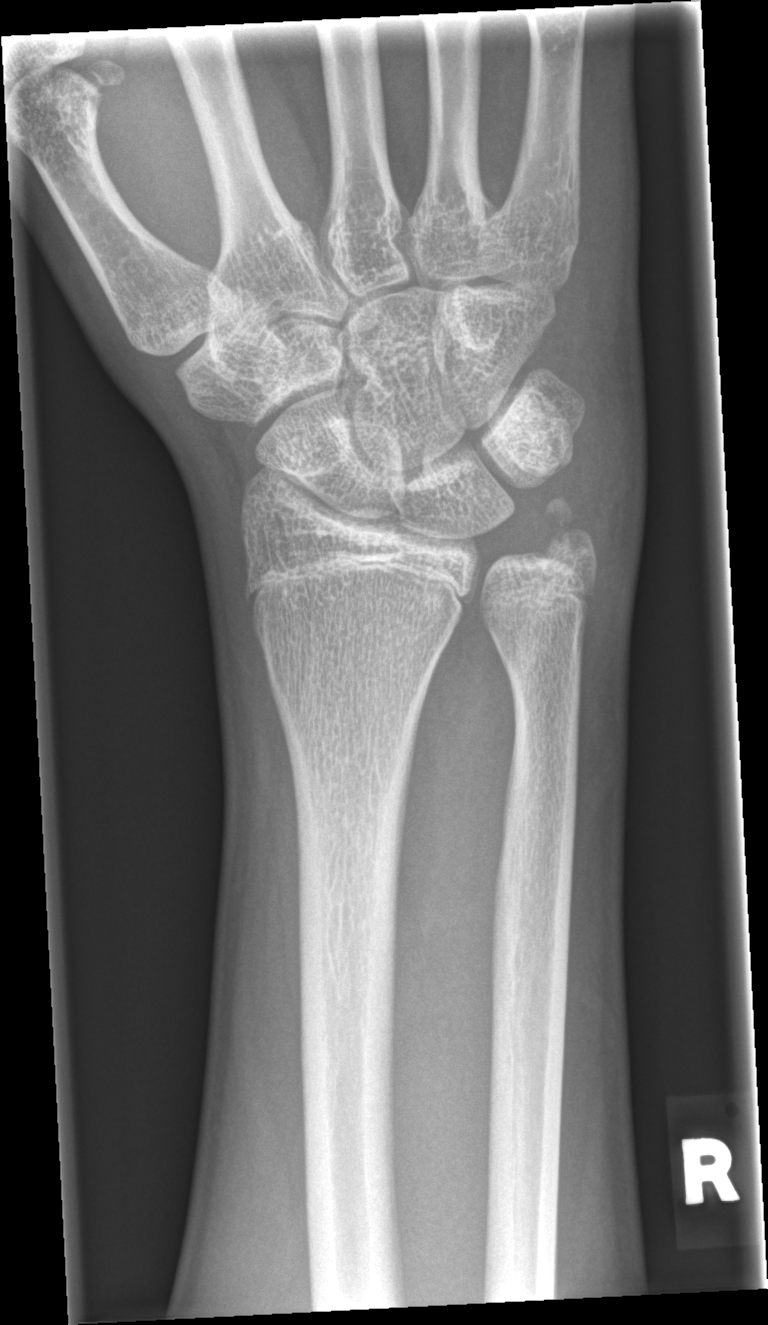
Right pediatric wrist radiograph | AP | 16y M | findings marked uncertain by the reading radiologist | detector: Siemens —
(boxes as x1,y1,x2,y2 (top-left / bottom-right, pixel units))
AO code: 23r-M/2.1; 23u-E/7
Fracture: 1 @ 533 492 600 566